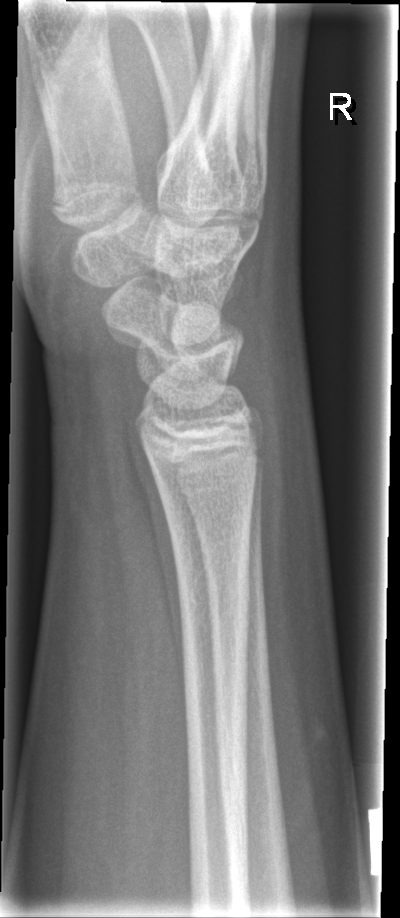

R wrist plain film; lat view; 12.4y F; initial study.
FINDINGS: Fracture: none labeled.